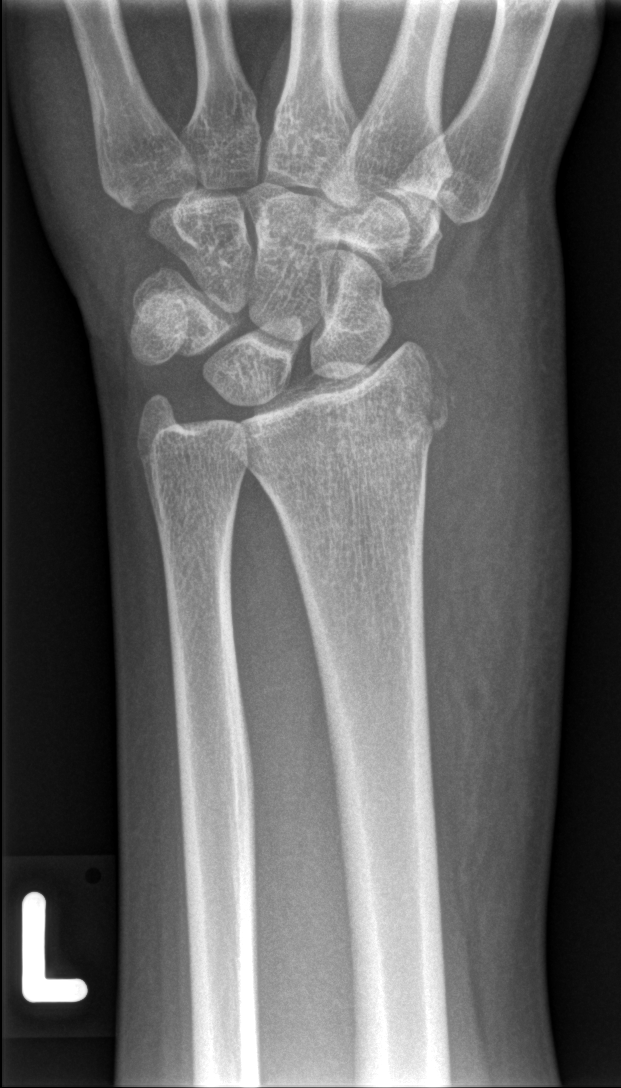
PA projection; Lt wrist X-ray; index exam
Bounding boxes in image-pixel xyxy.
One fracture at bbox(315, 337, 458, 465).
Soft-tissue finding — bbox(417, 173, 556, 888).